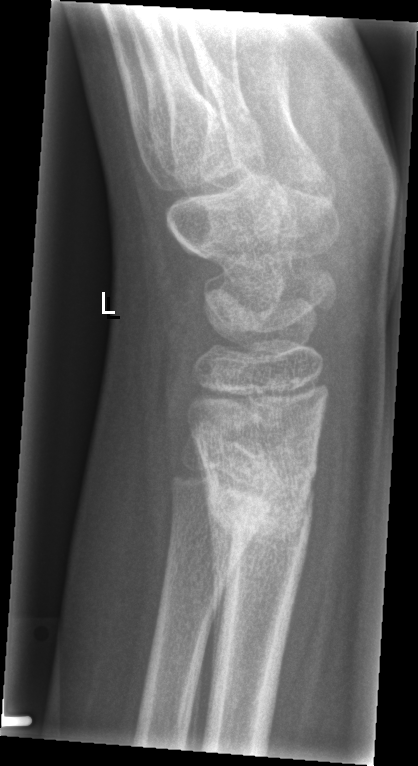 Lt wrist plain film | lat projection | subsequent exam | 418 x 766 px:
Fx identified at <197,449>-<316,550>. Reduced bone mineral density. Periosteal thickening: <195,437>-<236,685>.